Right wrist radiograph; lateral projection; 418 by 770 pixels — 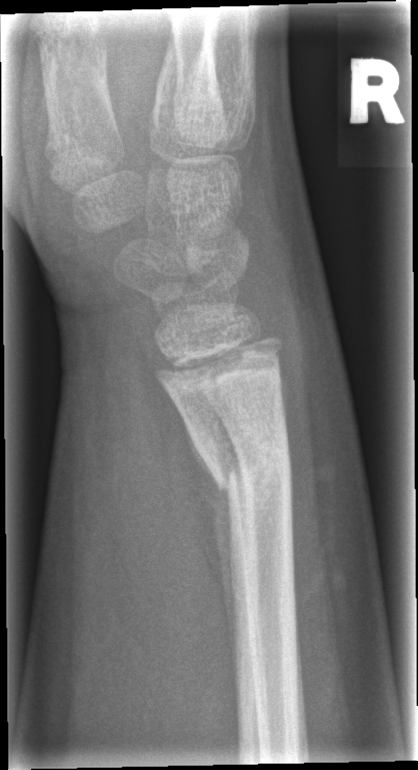

Fx — [196, 425, 294, 503].
Periosteal reaction: [184, 420, 233, 649].